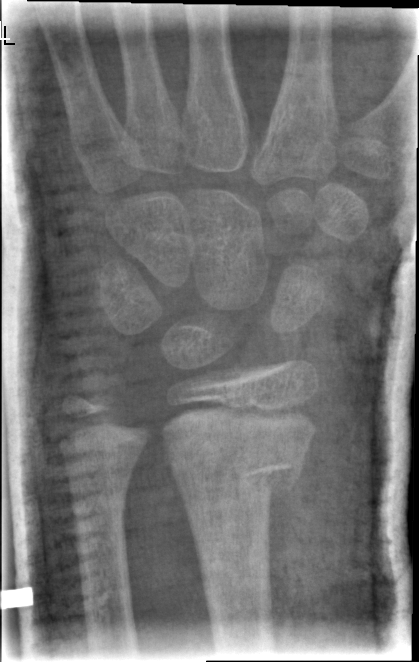

L wrist XR · PA view · 7.5y F · follow-up study · cast in situ · image size 419x662.
{
  "_coords": "bounding boxes in image-pixel xyxy",
  "fracture": "1 @ (164, 438, 309, 510)"
}